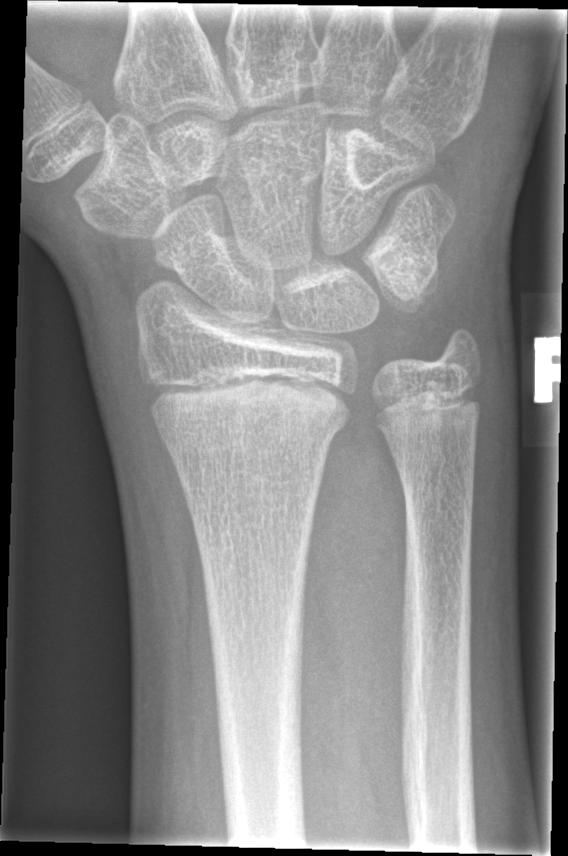
Rt wrist radiograph; frontal; 14.4-year-old male —
• One Fx at 150 386 352 465.